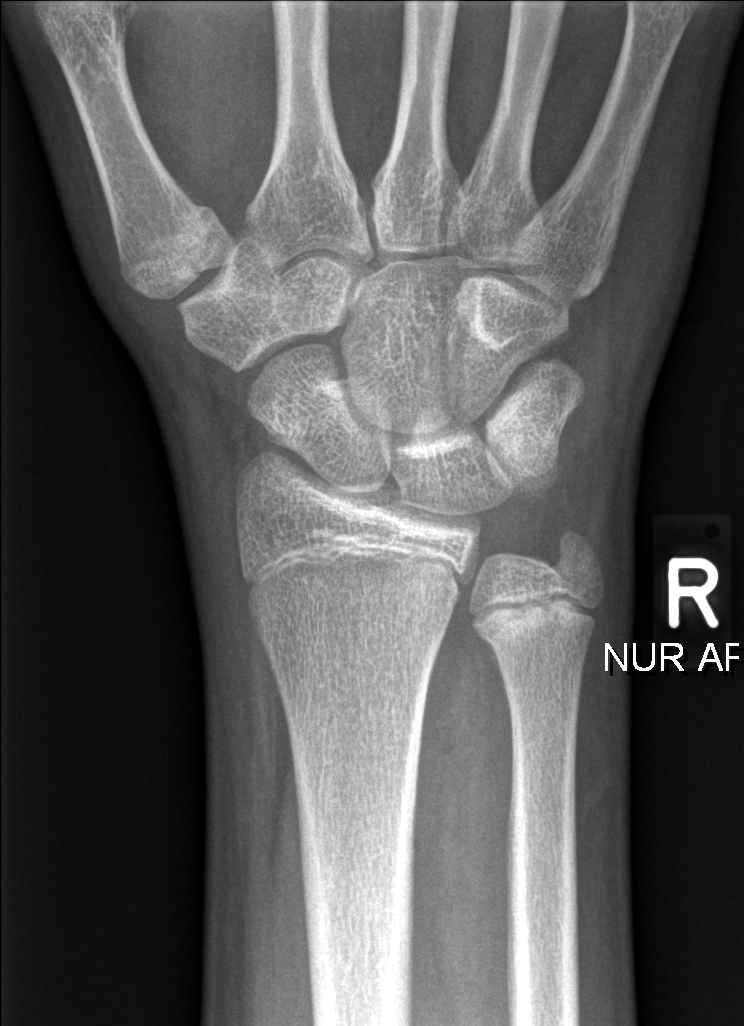 Posteroanterior; right wrist plain film.
AO code 23u-E/4.
Fracture identified at <461,523>-<607,670>.
Osteopenic.